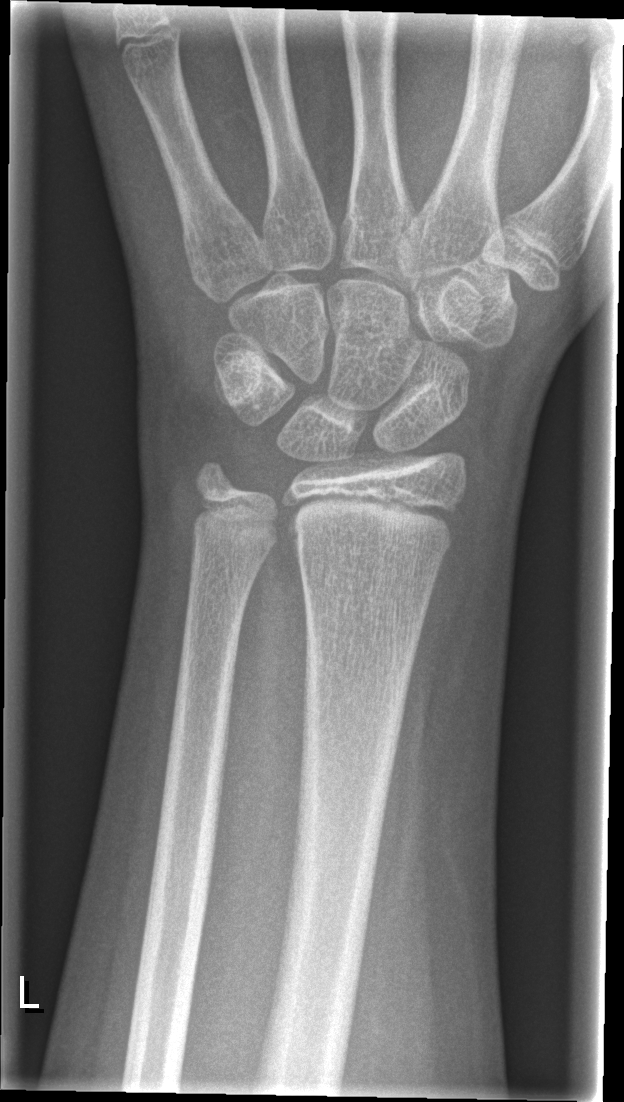 PA view; Lt pediatric wrist radiograph; index exam; Siemens; image size 624x1102:
FINDINGS: Fracture: none labeled.